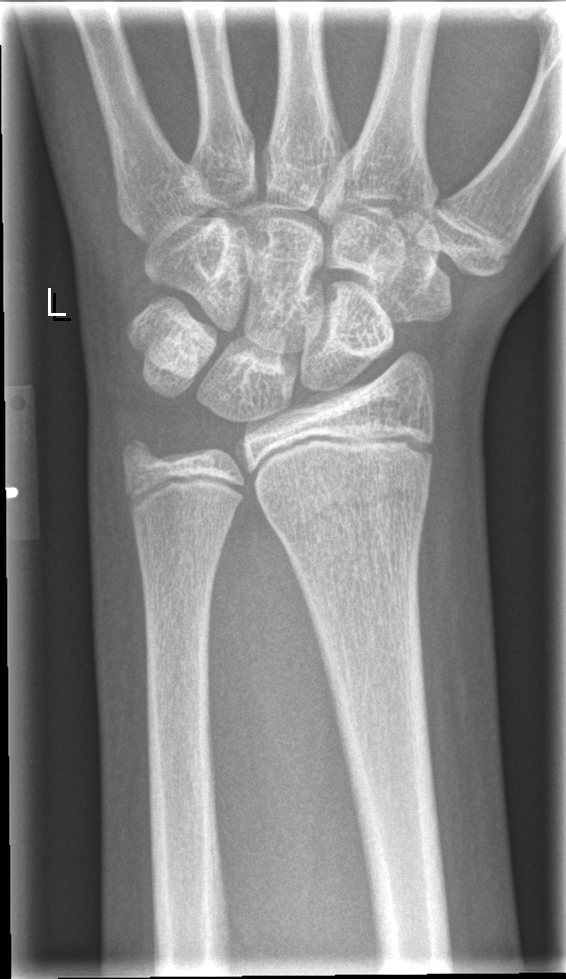 PA/AP view, L wrist plain film, 13-year-old female —
FINDINGS: Fracture classified AO/OTA 23r-M/3.1; 23u-E/7. Fx — bbox(273, 474, 430, 546); bbox(113, 426, 176, 481).